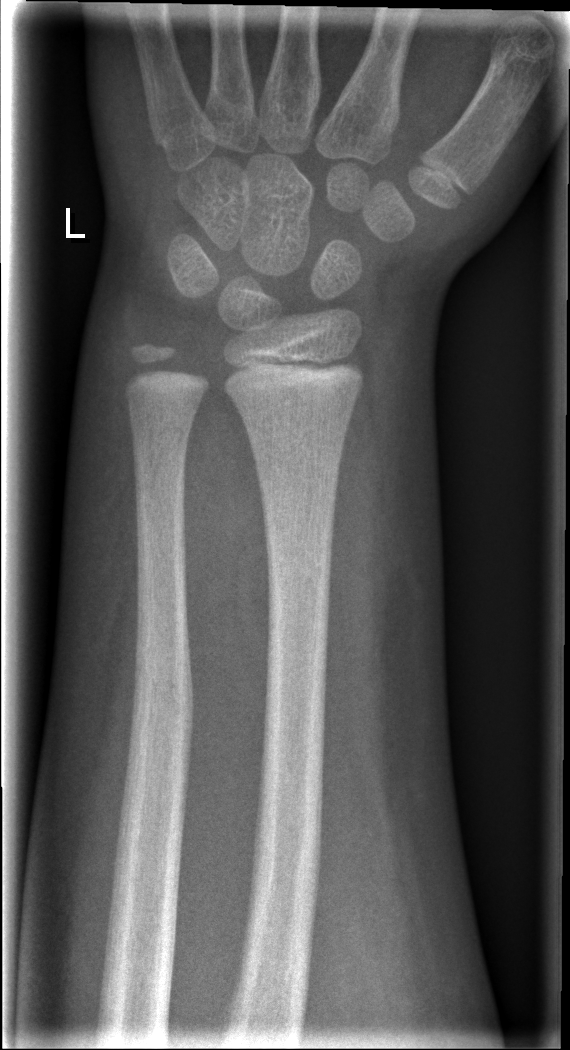
PA/AP · L wrist XR · image width 82.1 mm —
(coordinates are [x1, y1, x2, y2] in image pixels)
AO code: 22r-D/2.1
Fx: 1 @ [x1=129, y1=647, x2=196, y2=746]